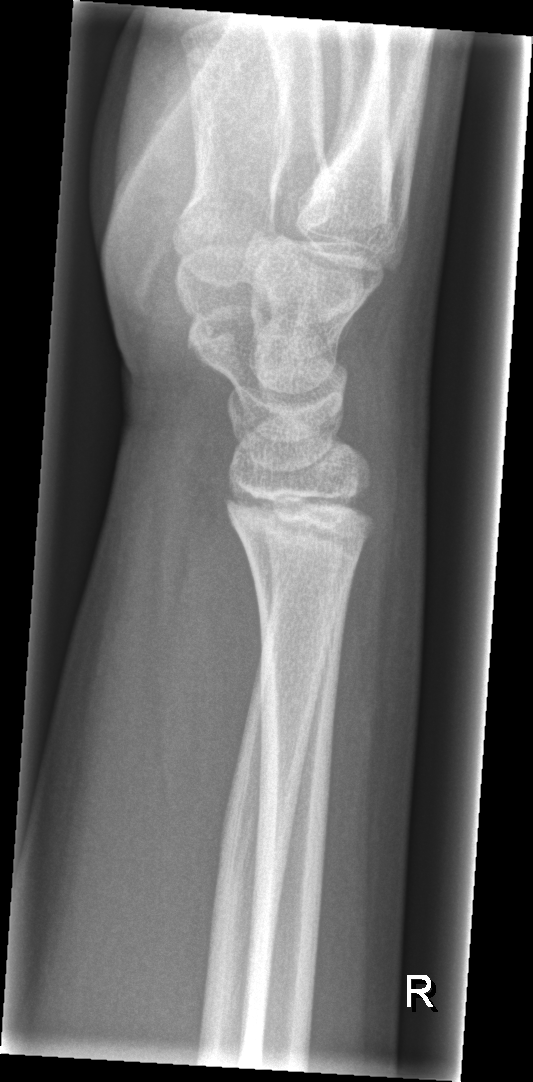 Lateral, right wrist pediatric wrist radiograph, 11.8-year-old male, diagnosis uncertain.
Coordinates are [x1, y1, x2, y2] in image pixels. Positive pronator fat-pad sign — (left=169, top=495, right=268, bottom=835). No fracture annotation.